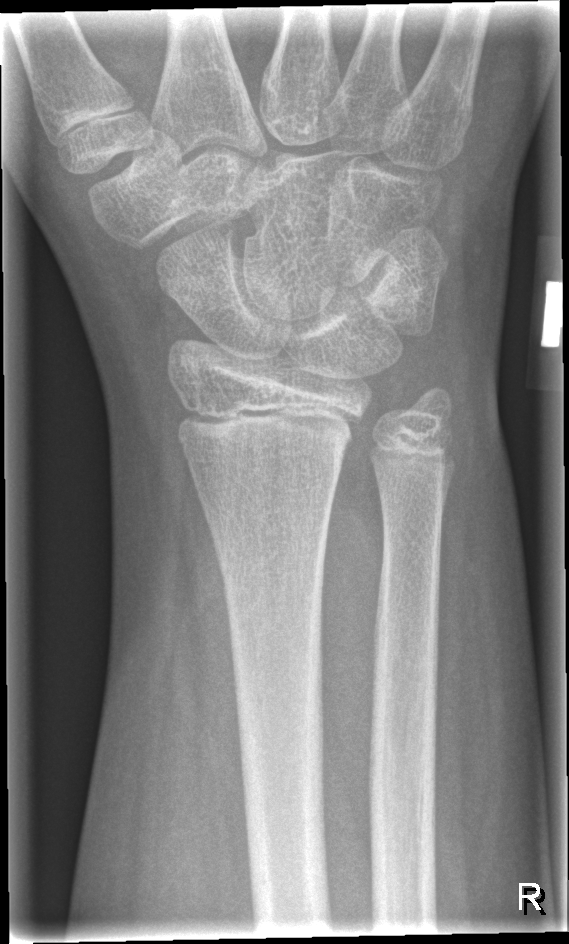

PA/AP, right pediatric wrist radiograph, pediatric patient (boy, age 12.1):
Findings: No fracture bounding box.